Lateral · right wrist XR 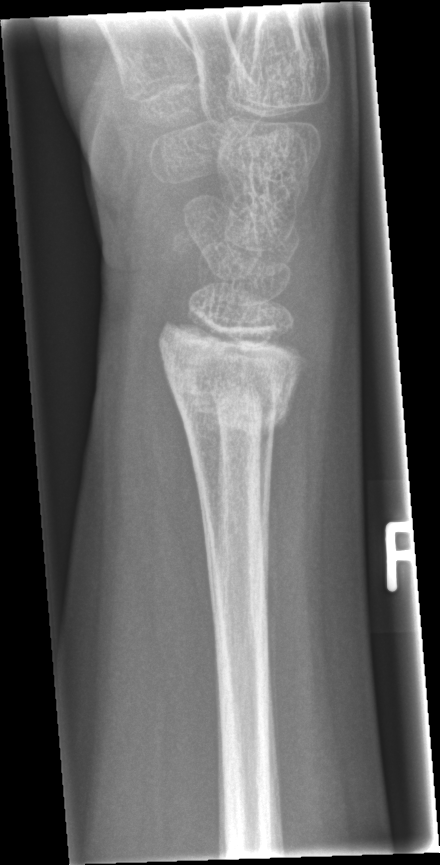

Bone fracture identified at (left=160, top=342, right=306, bottom=433).
Osteopenia.